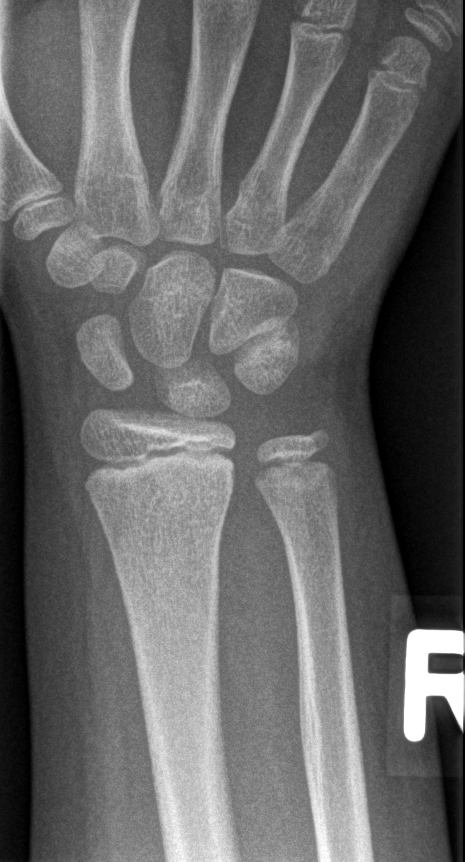
Right wrist radiograph; frontal projection; pediatric patient (girl, age 9.3) —
Fracture classified AO/OTA 23r-M/2.1.
Fracture present, though not clearly seen in this view.